L pediatric wrist radiograph · PA/AP · subsequent exam · cast present · image width 87.3 mm. 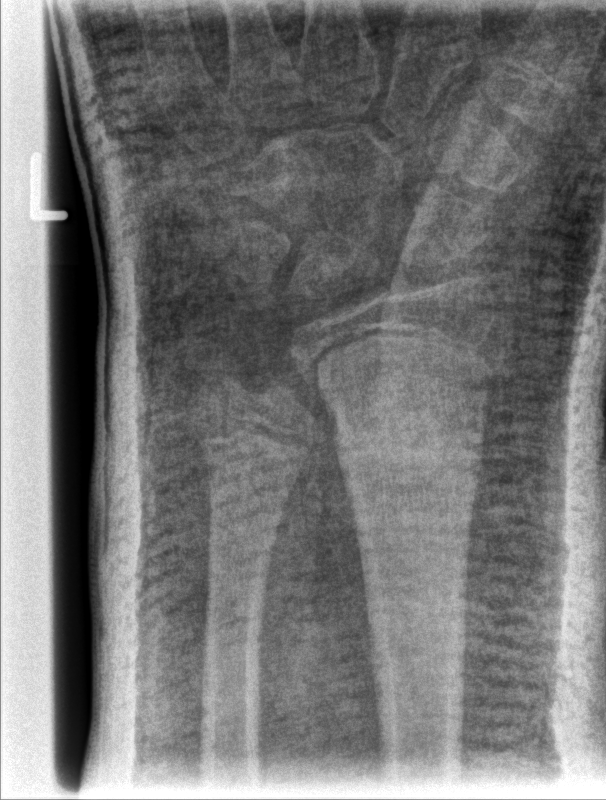

• Osseous anomaly identified at bbox(187, 264, 352, 487).
• Fx: bbox(333, 411, 488, 485).